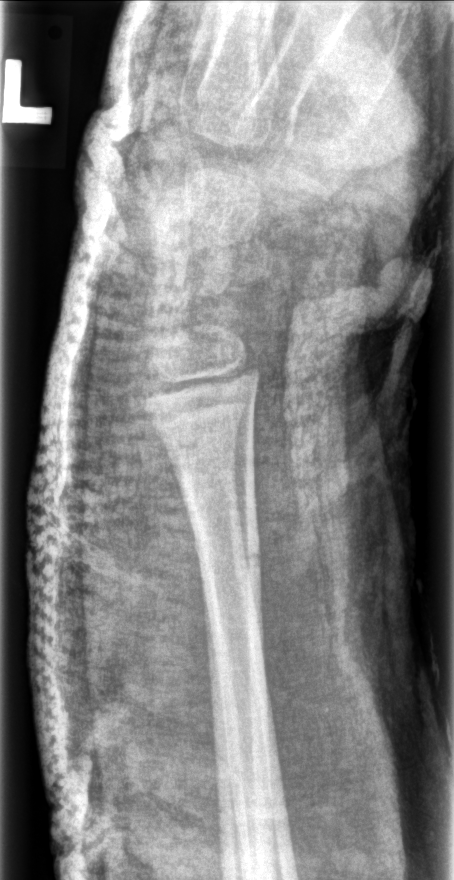 Lat projection; left wrist radiograph; pediatric patient (male, age 6.8); subsequent exam; in cast; detector: Siemens; image 65.4 mm wide —
AO code 23r-M/3.1.
Fx — <197,542>-<265,583>.